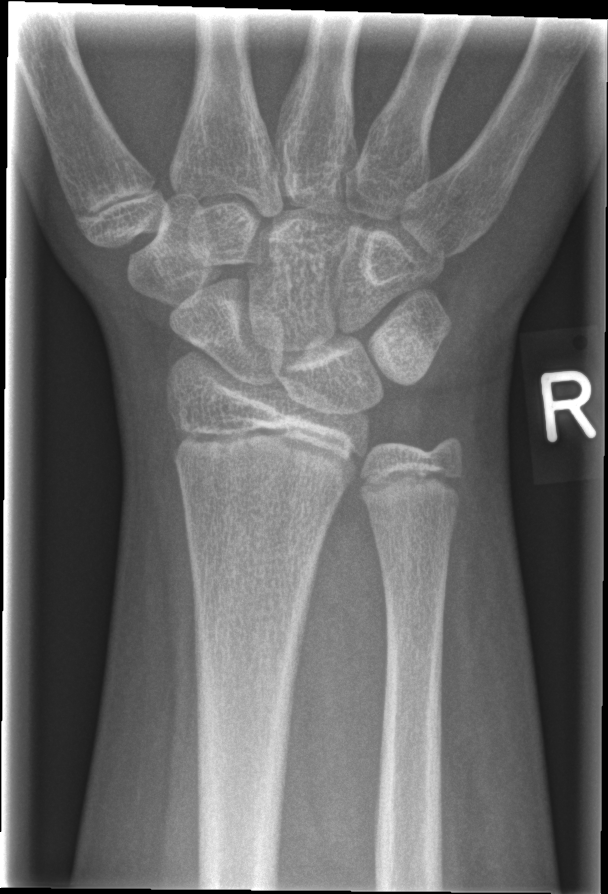 Right wrist plain radiograph of the wrist | posteroanterior projection | 12.5y M.
Fx: none.